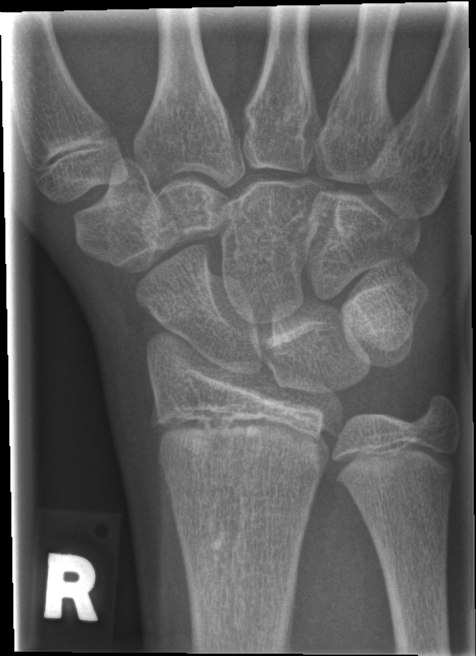 Posteroanterior; right wrist pediatric wrist radiograph —
Q: Locate any fractures.
A: No fracture labeled